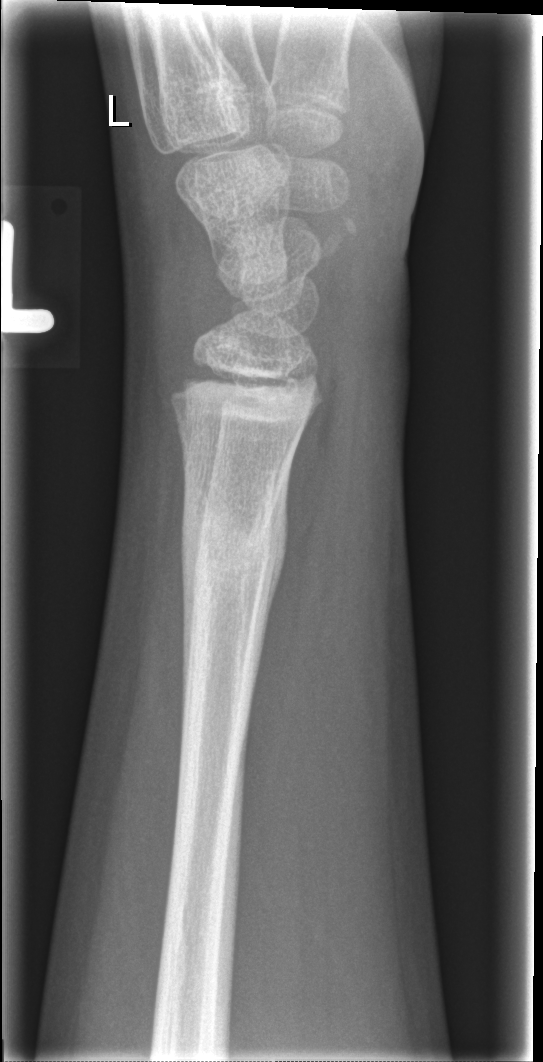

Lt plain radiograph of the wrist · lateral view · pediatric patient (male, age 10.2) · subsequent exam —
FINDINGS — (coordinates are [x1, y1, x2, y2] in image pixels) Bone fracture identified at bbox(177, 482, 290, 613). Periosteal reaction: bbox(251, 452, 297, 703). AO code 23-M/3.1.